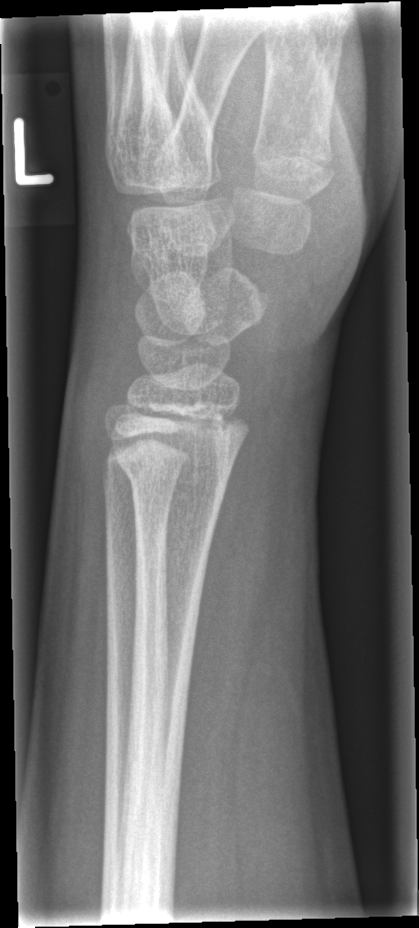

Left wrist X-ray, lateral view —
Fracture — [x1=111, y1=440, x2=239, y2=506].